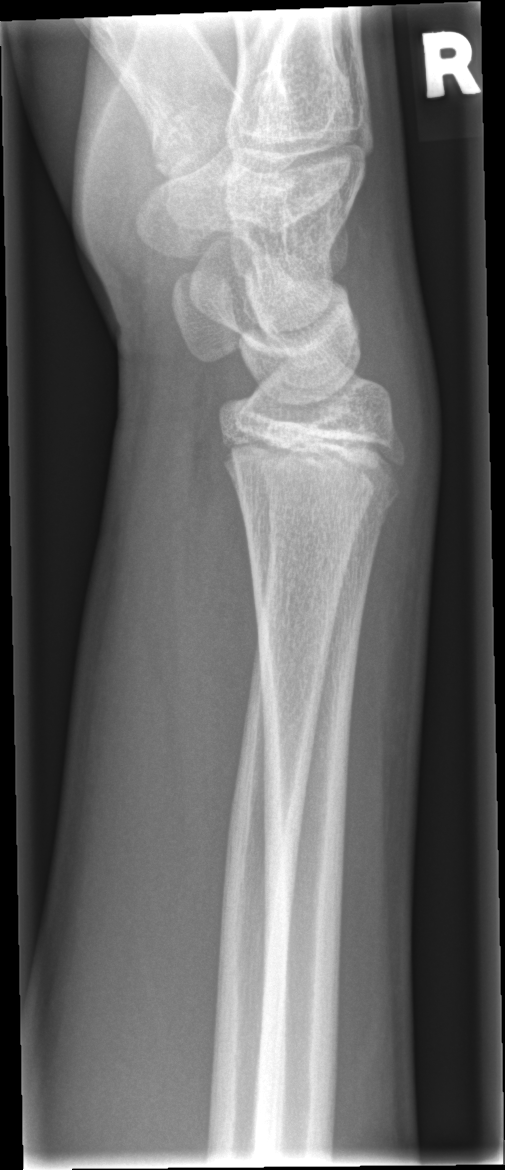 Rt wrist radiograph, lateral view, initial study, image width 72.7 mm, image size 505x1170
- Pixel coordinates, top-left origin, xyxy.
- Bone fracture: (236, 469, 404, 536).
- Positive pronator fat-pad sign identified at (176, 393, 267, 774).